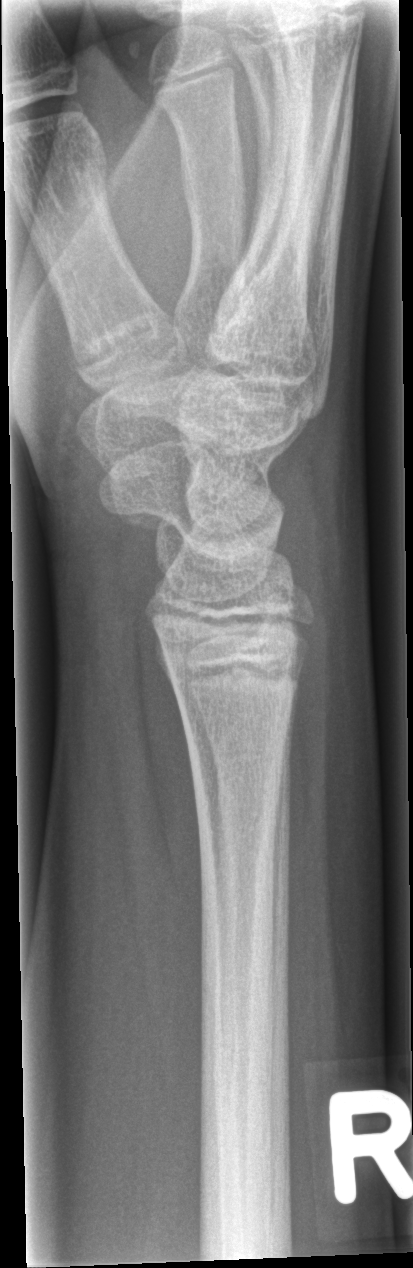 Right wrist radiograph; lateral view; 13.6-year-old male —
No fracture labeled.